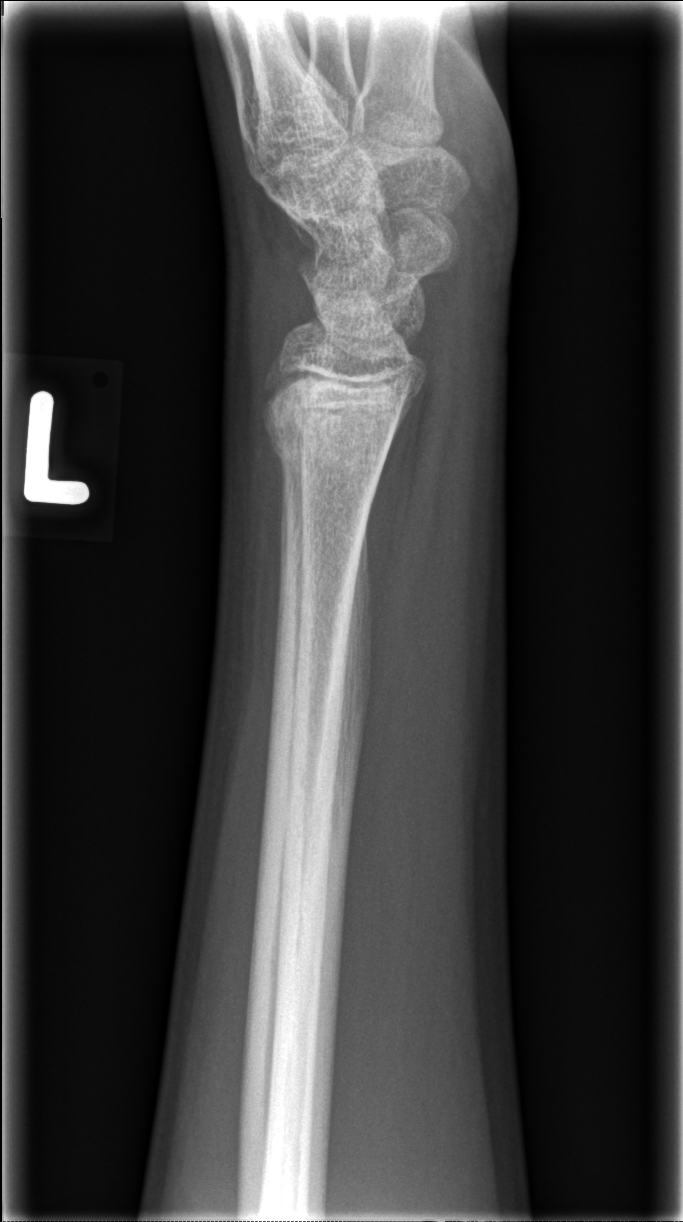

L wrist X-ray | lat projection —
(coordinates are [x1, y1, x2, y2] in image pixels)
Q: Is there a fracture?
A: One fracture at [262, 410, 397, 488]
Q: What is the AO/OTA classification?
A: Fracture classified AO/OTA 23r-M/2.1